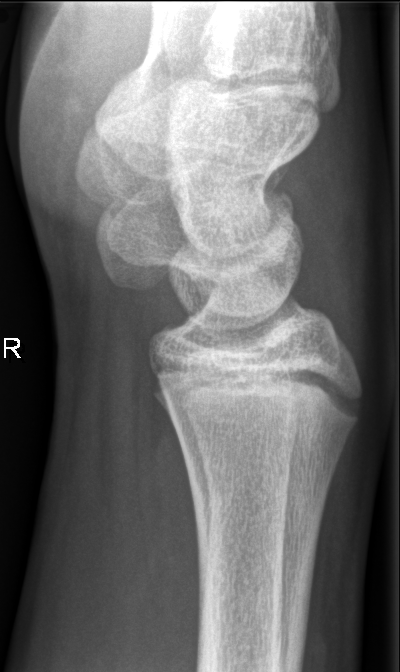 Rt wrist XR · lateral · 15.4y M —
* No Fx annotated.